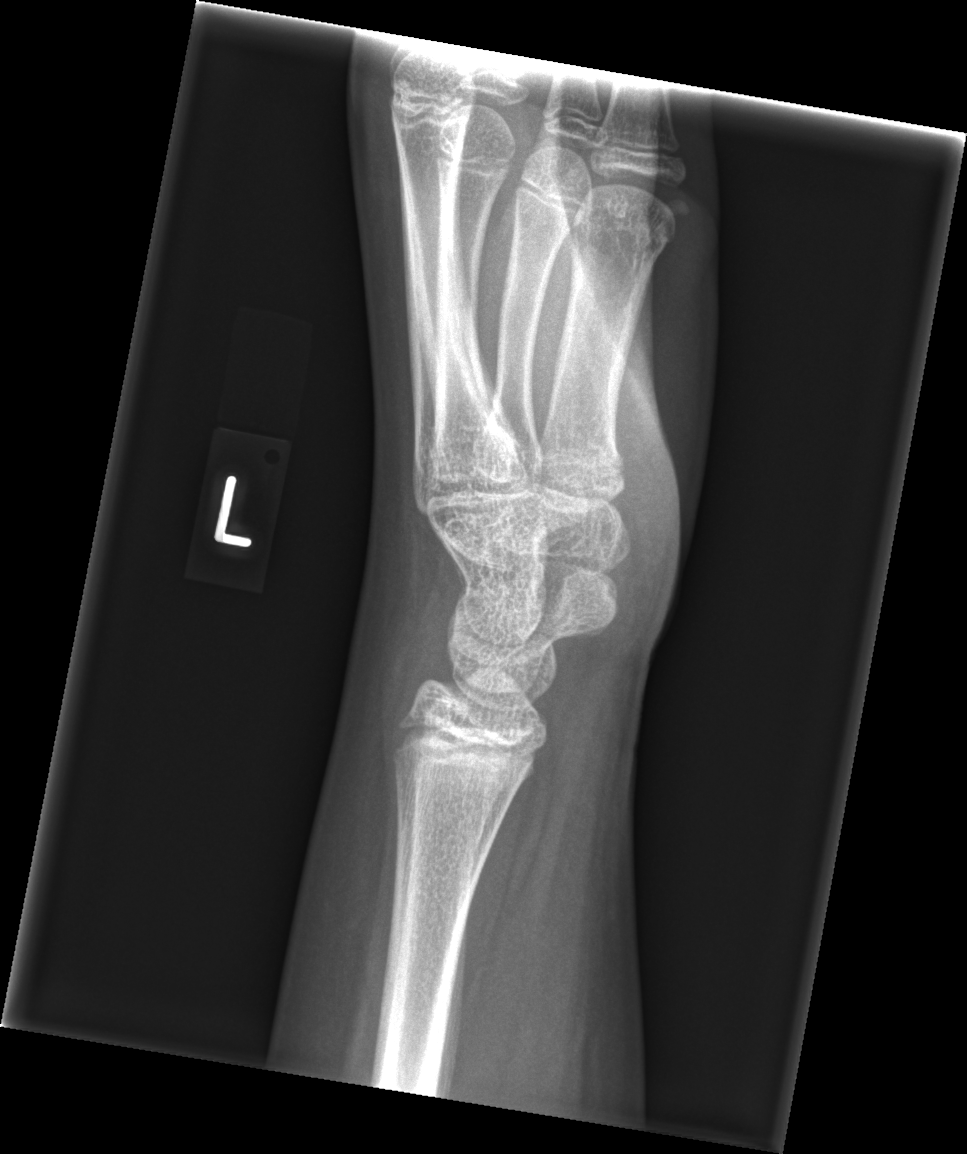
Left pediatric wrist radiograph, lat projection, female, 11 yo, index exam, acquired on Siemens, image width 139.2 mm —
No Fx annotated.